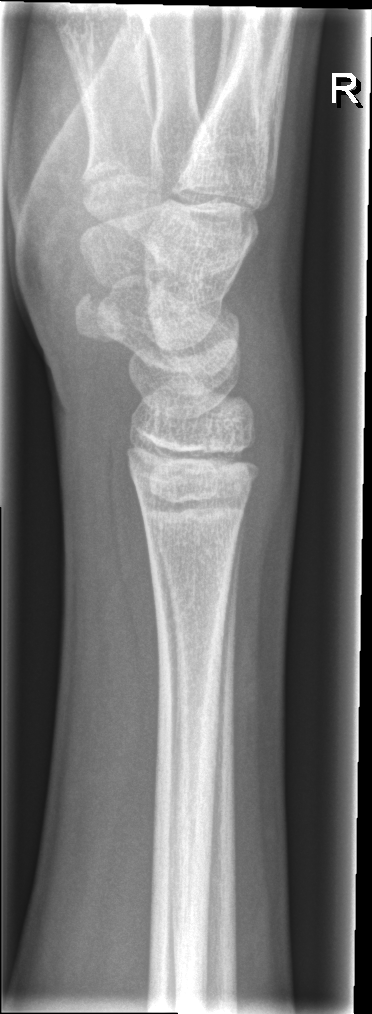

Rt pediatric wrist radiograph | lateral projection | diagnosis uncertain | 53.6 mm image width.
Pixel coordinates, top-left origin, xyxy.
No fracture labeled.
Soft tissue abnormality — [x1=241, y1=340, x2=307, y2=541].